Left wrist pediatric wrist radiograph | lat projection | follow-up study | imaged through cast — 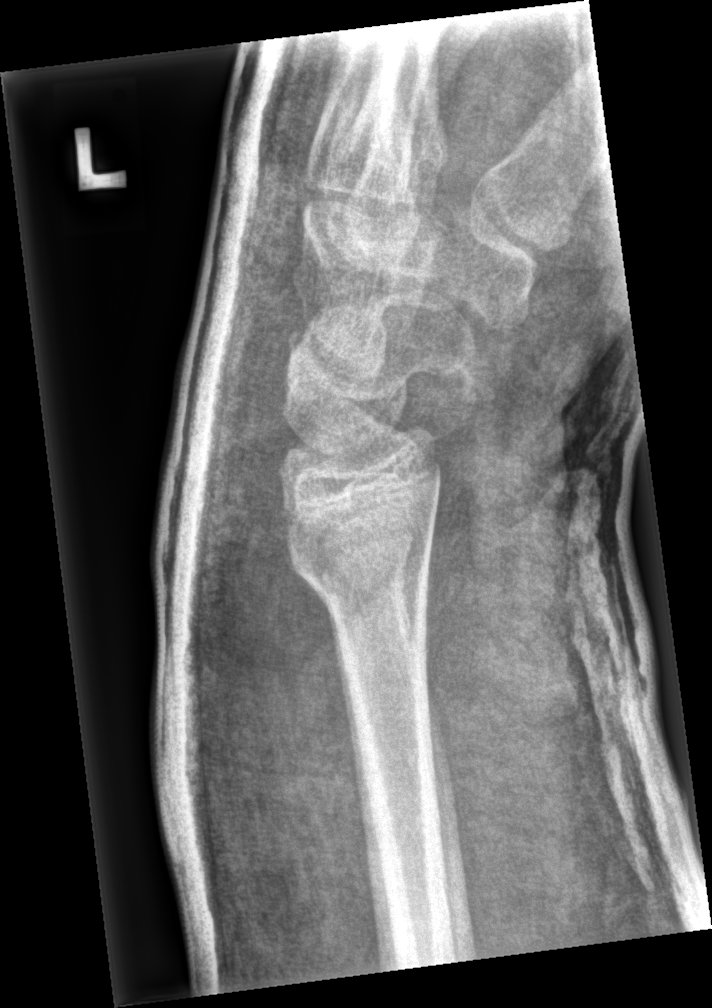
Fracture identified at 281,531,436,621. AO/OTA classification: 23-M/2.1.